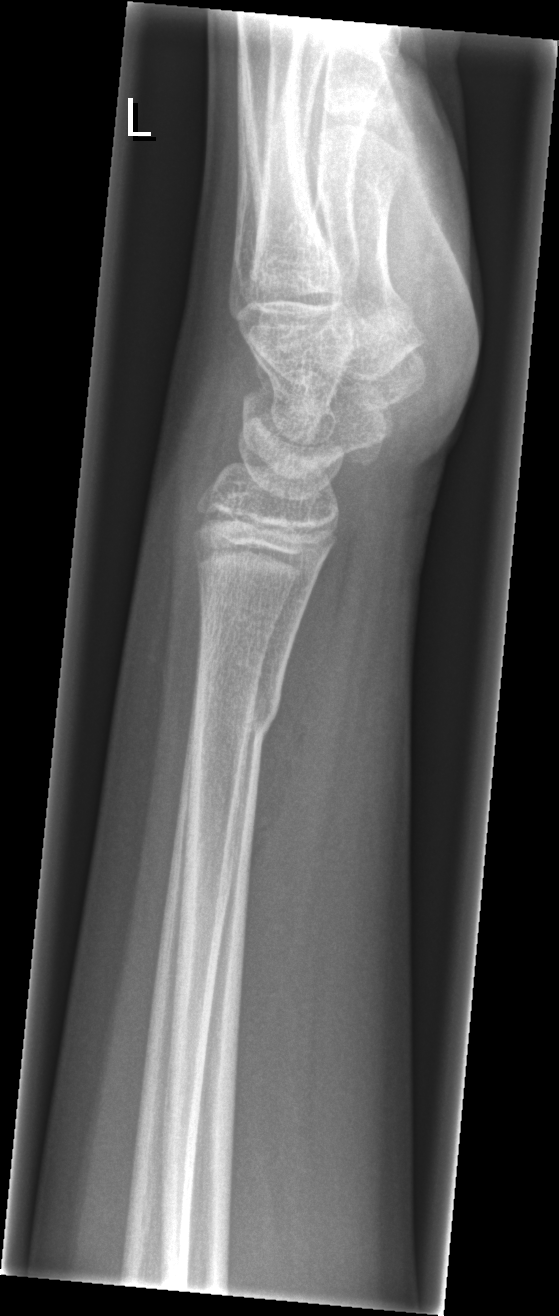
Left wrist plain radiograph of the wrist; lat view.
{
  "_coords": "pixel coordinates, top-left origin, xyxy",
  "fracture": "<182,684>-<282,746>"
}